Lateral view; Rt pediatric wrist radiograph; girl, 12.7 yo; detector: Siemens; image 82.7 mm wide 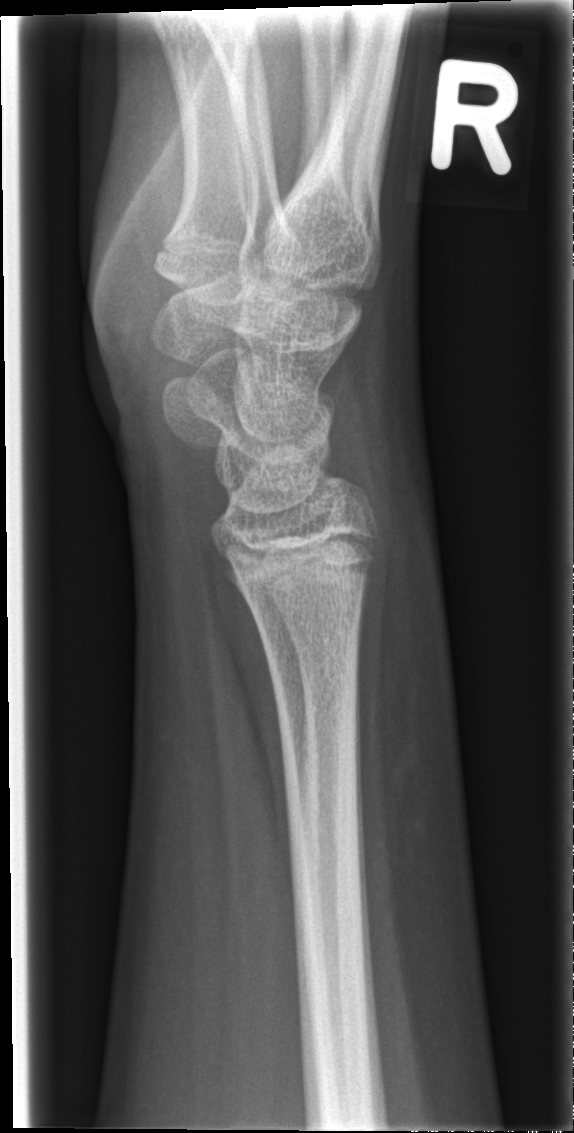
- No fracture bounding box.